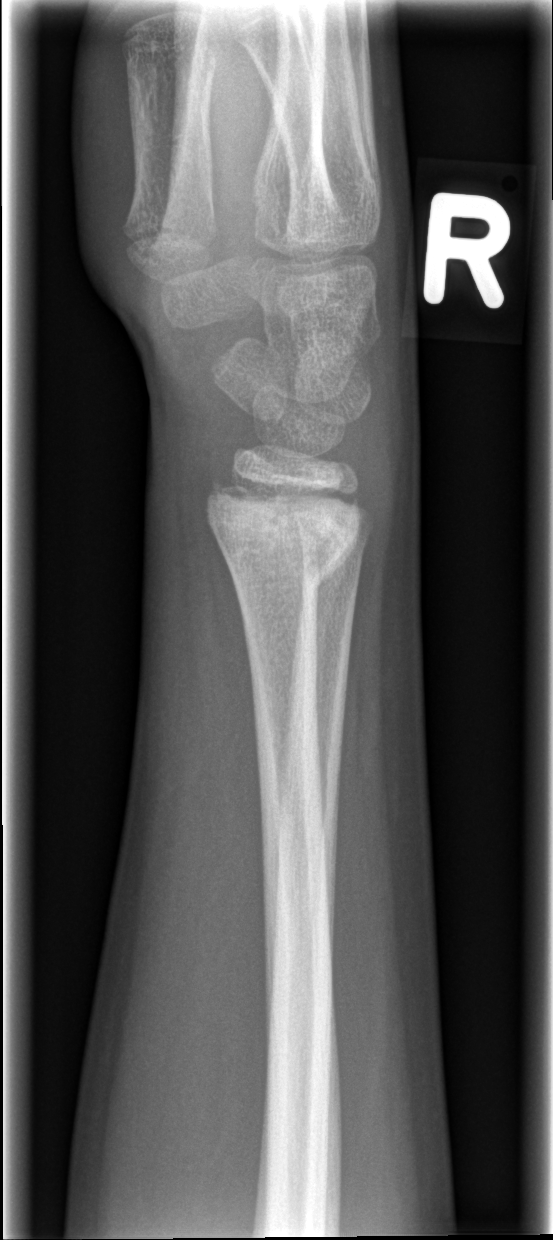 R pediatric wrist radiograph, lateral view, 10.4y M, 553x1240
Fx: 204,471,366,594
AO classification: 23r-E/2.1